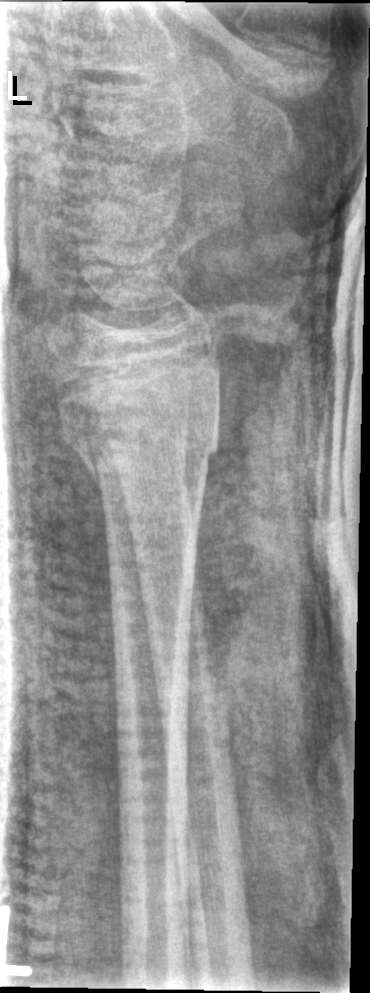

L pediatric wrist radiograph, lateral, in cast, 370 by 993 pixels —
FINDINGS: (boxes as x1,y1,x2,y2 (top-left / bottom-right, pixel units)) AO code 23r-M/3.1; 23u-E/7. Fracture: (left=56, top=404, right=225, bottom=485).